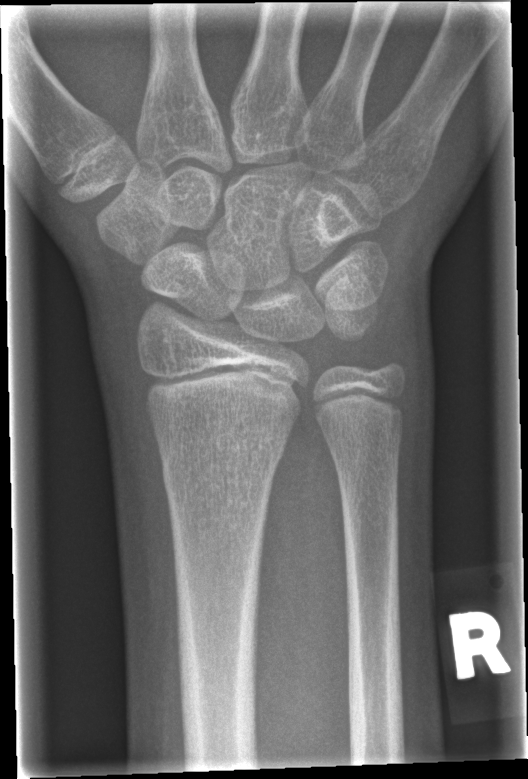 Posteroanterior, Rt plain radiograph of the wrist, female, 11.7 yo, image width 76.0 mm.
(coordinates are [x1, y1, x2, y2] in image pixels)
Q: Is there a fracture?
A: Fracture identified at bbox(153, 425, 292, 485)
Q: AO code?
A: AO code 23r-M/2.1